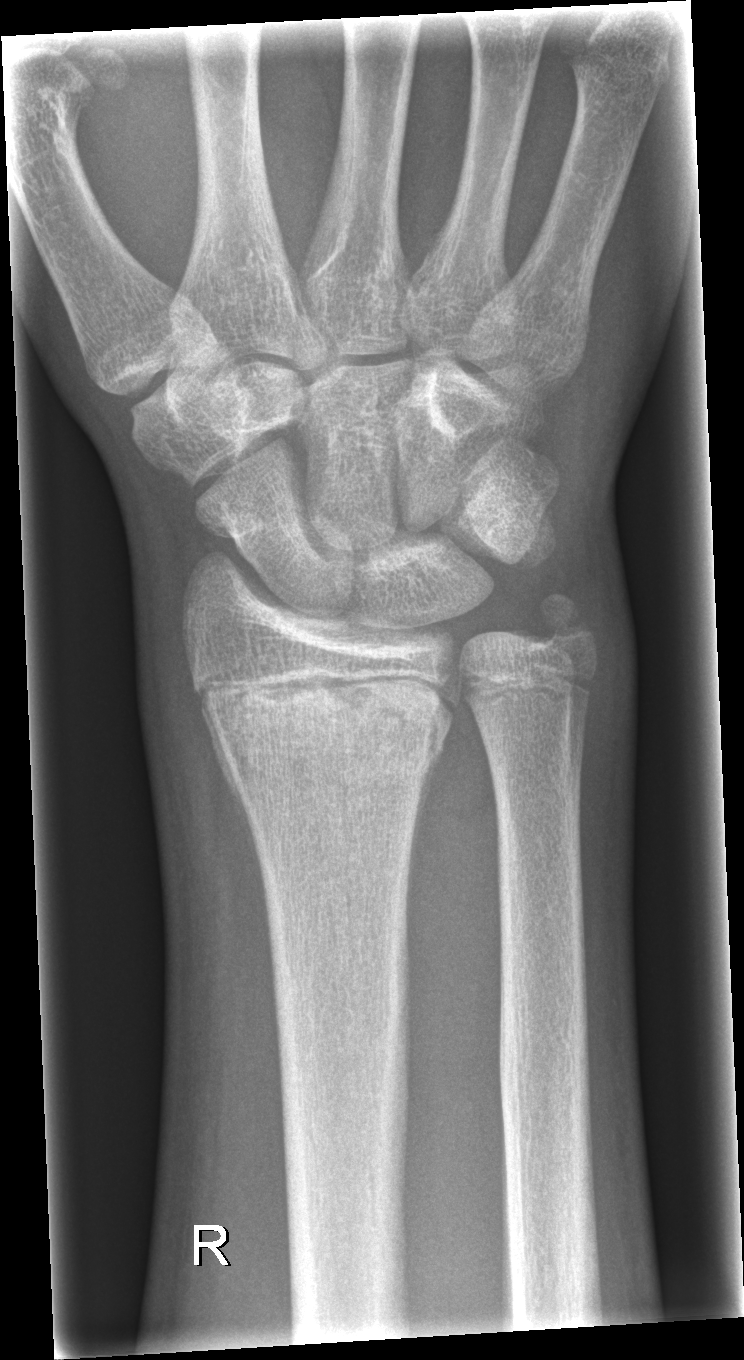
Right wrist X-ray · PA view · 14.6-year-old boy · follow-up · 107.1 mm image width · image size 744x1360
Q: Any fracture seen?
A: Two bone fractures at 185,650,464,799
  524,585,603,659
Q: AO code?
A: AO code 23r-E/2.1; 23u-E/7
Q: Bone density?
A: Osteopenic